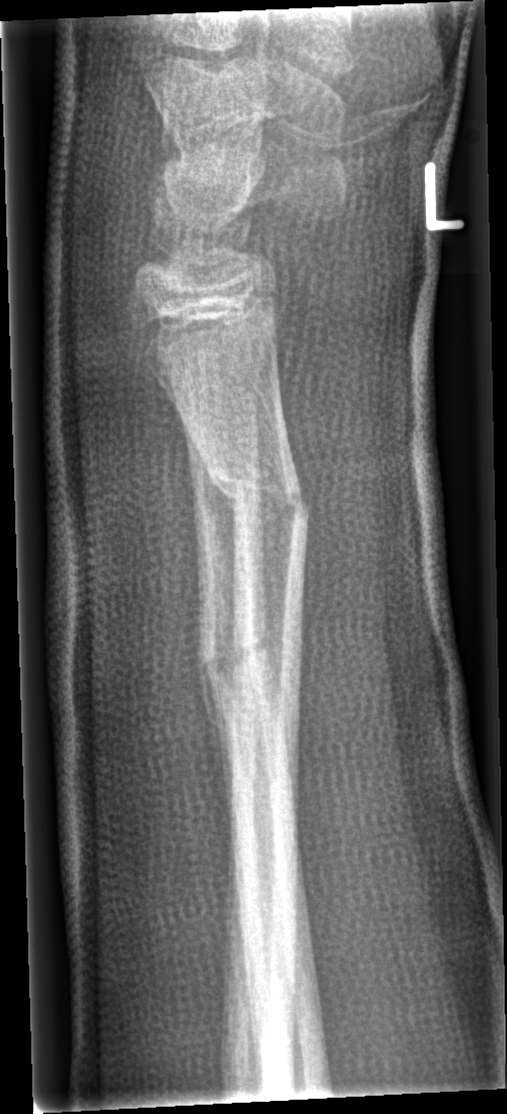 L wrist radiograph; pediatric patient (male, age 12.8).
Fx = <206,458>-<314,522>; <192,625>-<279,695>
periosteal new bone = <194,652>-<235,840>